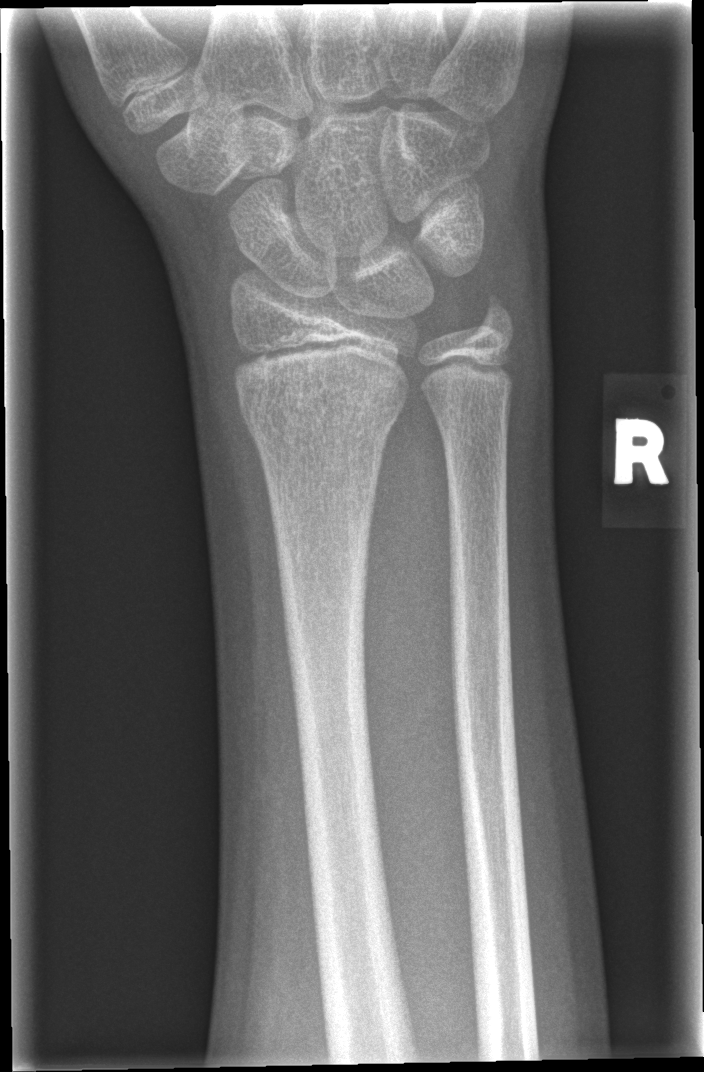
Right wrist plain radiograph of the wrist · frontal projection.
Bone fracture: 2 @ (left=235, top=377, right=408, bottom=451); (left=466, top=289, right=519, bottom=341)